AP projection | left wrist plain film | male, 7.2 yo —

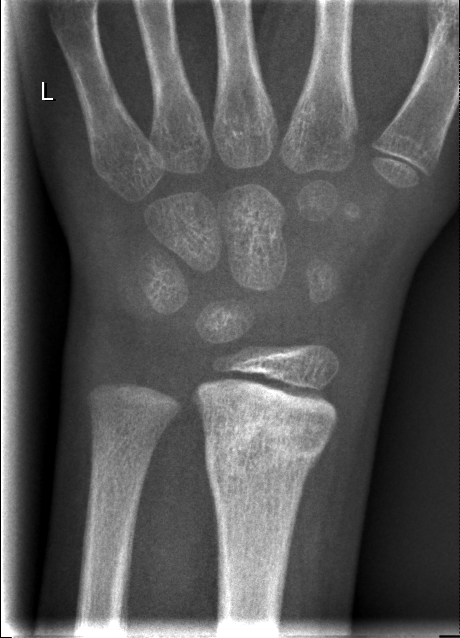
Osteopenic.
Fracture: (201, 407, 332, 495).
AO code 23r-M/2.1.